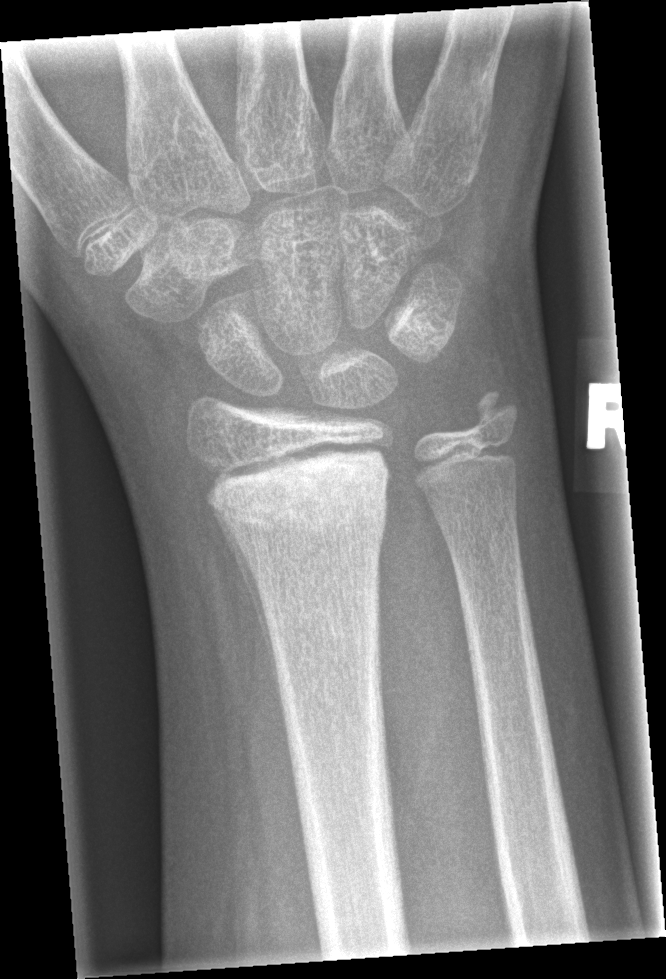 R wrist radiograph; posteroanterior projection; age 11.6 y, male; Siemens.
(bounding boxes in image-pixel xyxy)
periosteal new bone = 1 @ 209,505,285,728
osteopenia = present
AO code = 23r-E/2.1; 23u-E/7
fracture = 2 @ 207,447,392,534; 458,387,525,456